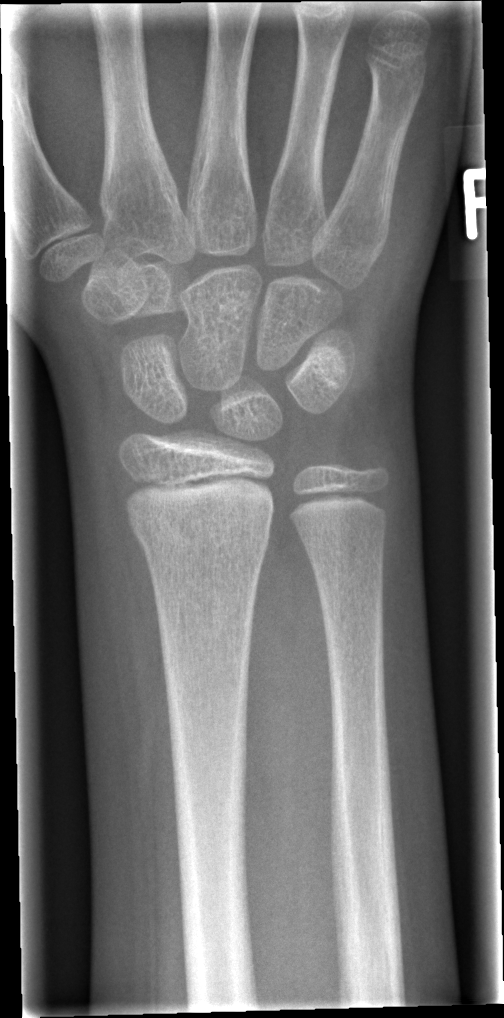
AP projection, right wrist XR, presentation radiograph
Fx identified at [125, 505, 273, 563].